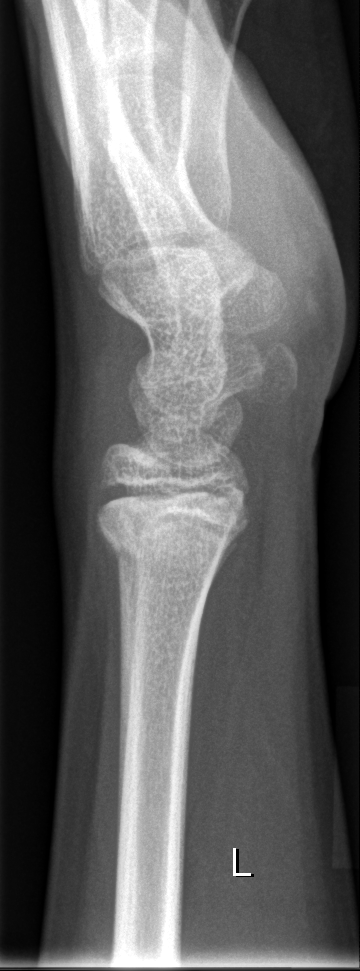
Left wrist plain radiograph of the wrist, lateral view, pediatric patient (male, age 11.9), acquired on Siemens:
Fx = 94,489,241,573